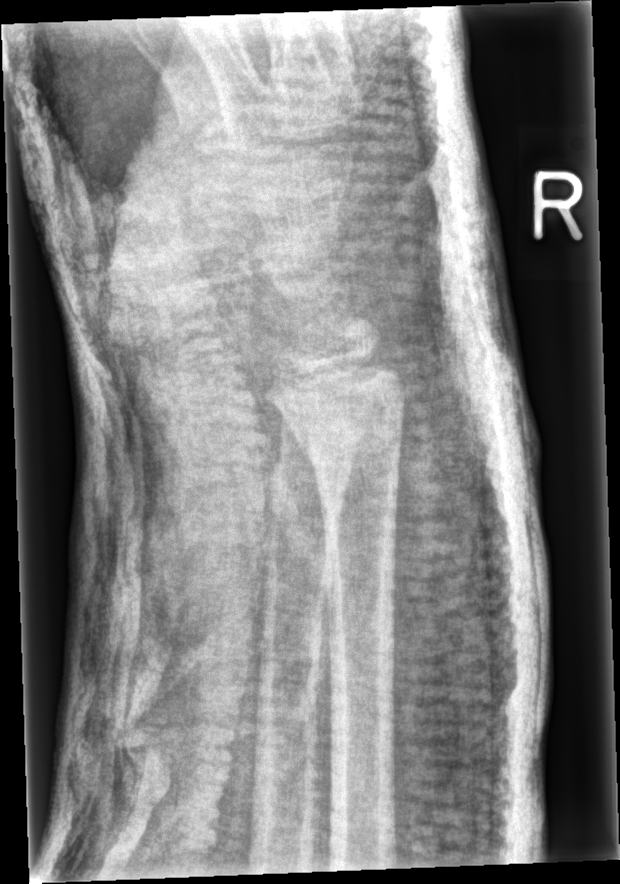 Rt pediatric wrist radiograph | lateral projection | imaged through cast | 620 x 884 px:
Q: What is the AO/OTA classification?
A: Fracture classified AO/OTA 23r-M/3.1; 23u-M/2.1
Q: Any fracture seen?
A: Fracture present, but no bounding box because it is not clearly seen in this view